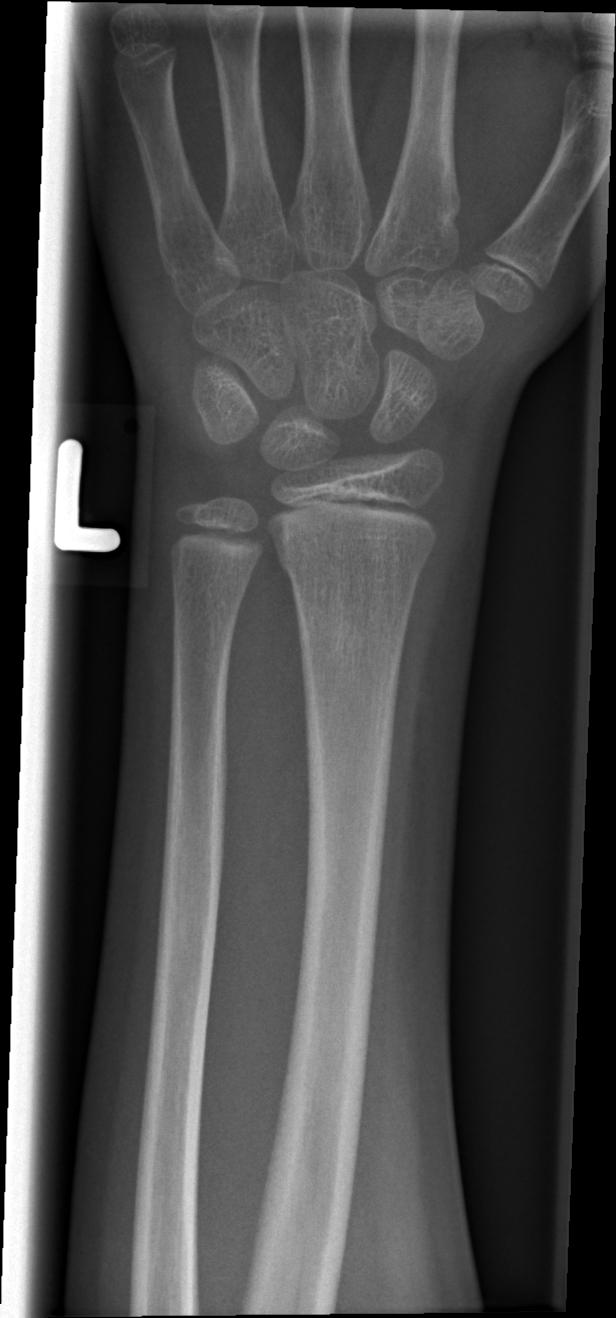 Frontal, left wrist plain film, boy, 9.3 yo, 616 by 1318 pixels
fracture: 273 536 431 590
ao: 23r-M/2.1